Lat; L wrist radiograph; 14.1-year-old girl; initial study
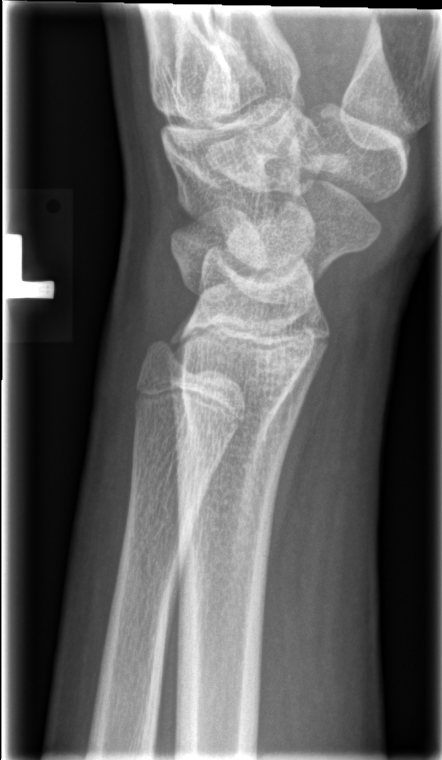
FINDINGS — No fracture annotation.